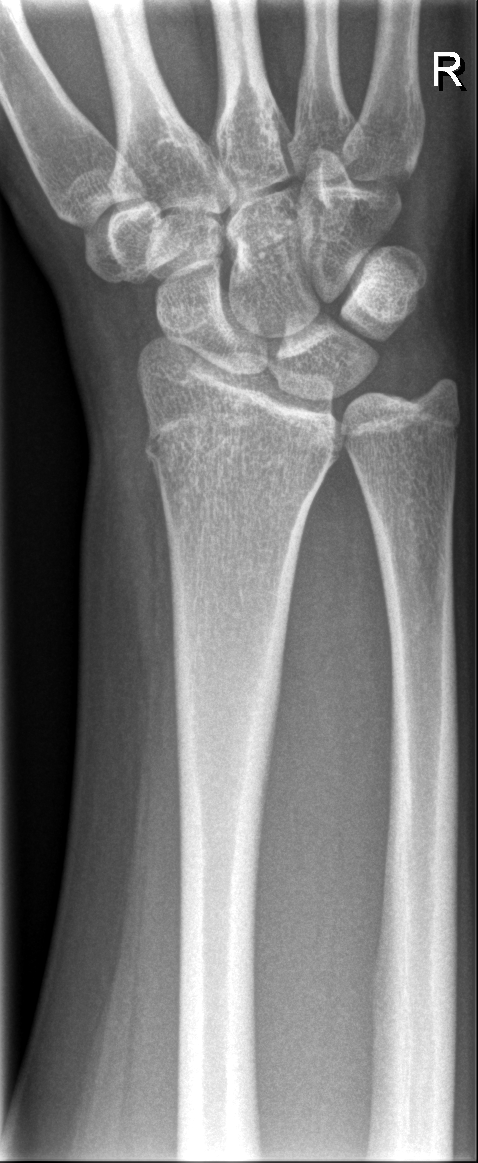
PA projection | right wrist plain radiograph of the wrist | age 16.2 y, girl —
• Coordinates are [x1, y1, x2, y2] in image pixels.
• One fracture at [x1=135, y1=405, x2=282, y2=493].
• Soft-tissue finding: [x1=87, y1=423, x2=182, y2=756].